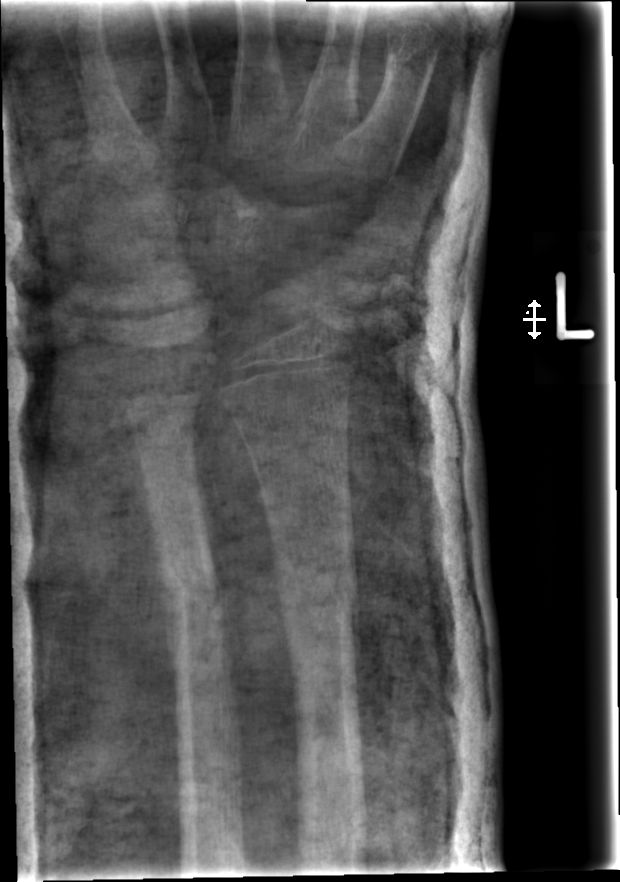
Lt wrist plain film · PA/AP view · pediatric patient (boy, age 6.2) · subsequent exam · cast present:
bone fracture = bbox(269, 560, 363, 624); bbox(158, 566, 227, 615)
AO/OTA = 22-D/2.1